R wrist radiograph; AP view; 16.5y M; follow-up study; acquired on Siemens:

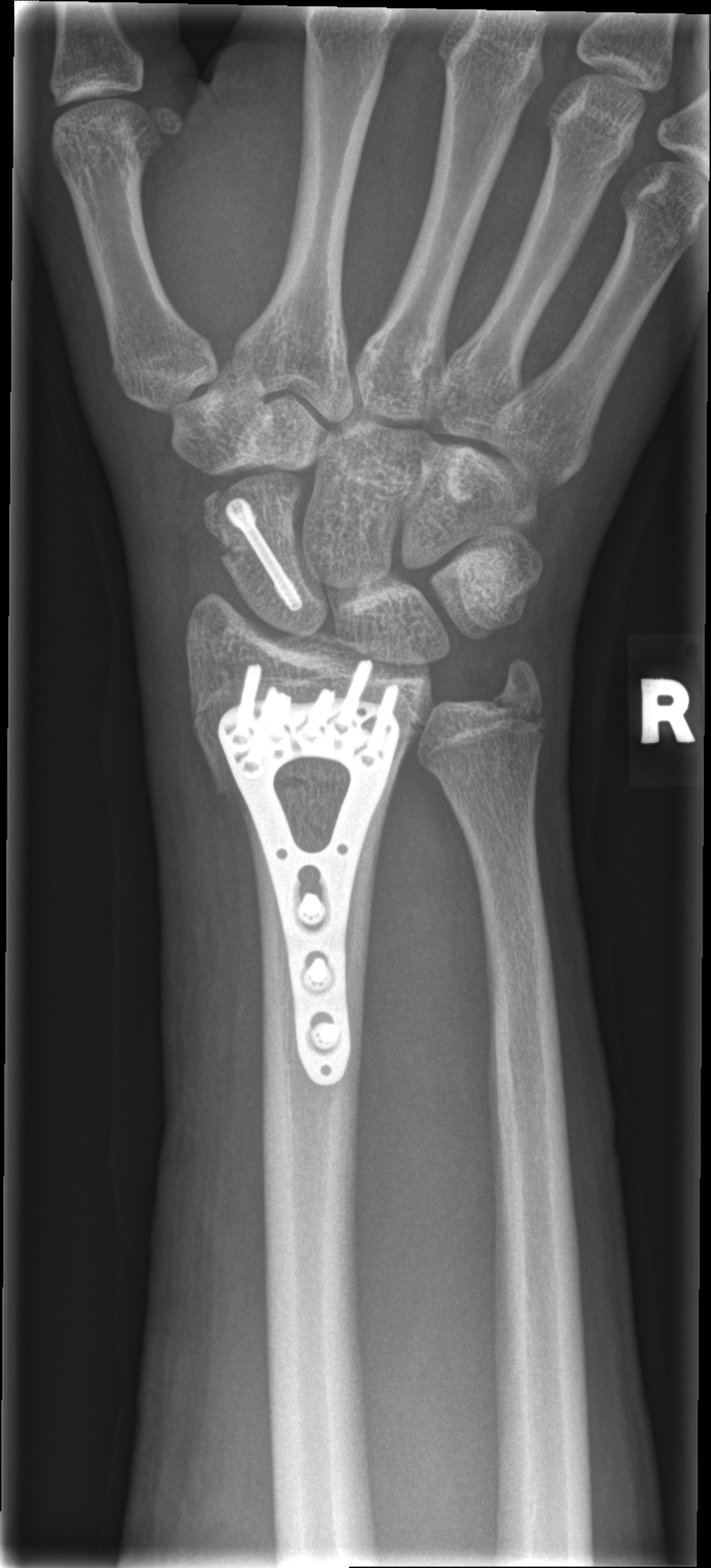 * Coordinates are [x1, y1, x2, y2] in image pixels.
* Two metal at <216,657>-<422,1089>; <226,498>-<305,608>.
* Fracture classified AO/OTA 23r-M/3.1; 23u-E/7; 72B(b).
* Fx identified at <200,715>-<413,809>, <202,514>-<312,570>, <480,657>-<551,739>.